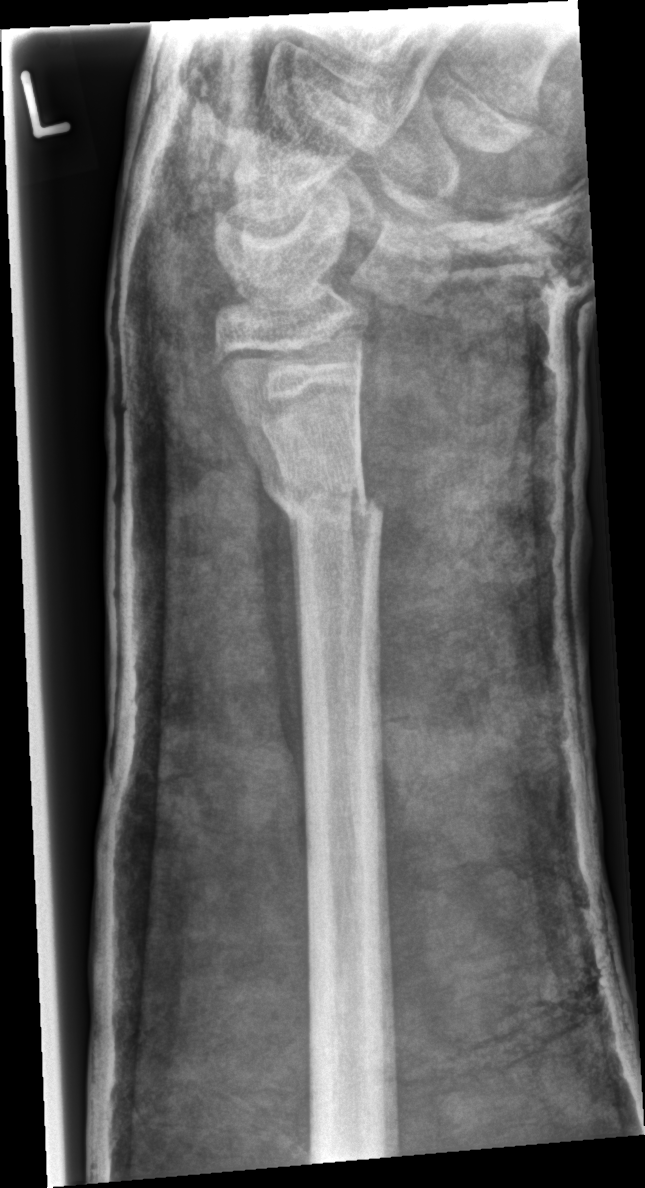

L wrist X-ray, lat projection, 12.9y M, 645 by 1188 pixels:
  fracture: 251 470 387 539
  ao: 23r-M/3.1; 23u-M/2.1